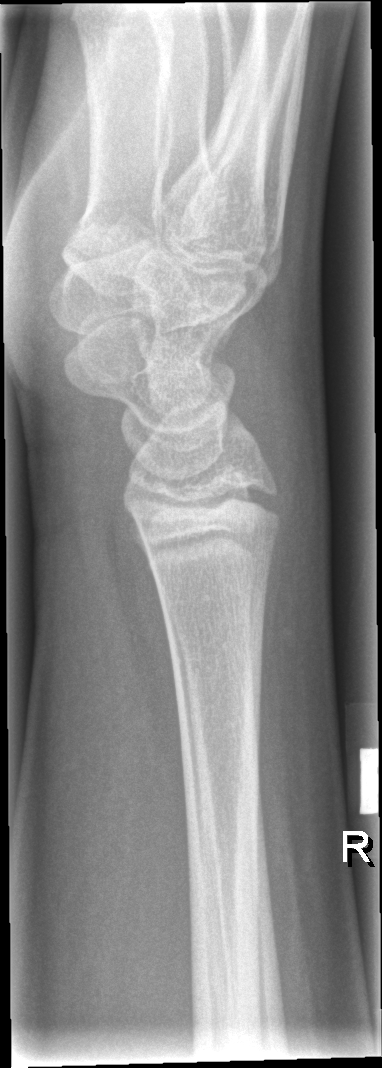

R wrist X-ray · lat · 10.7-year-old female · acquired on Siemens.
Findings: No fracture labeled.